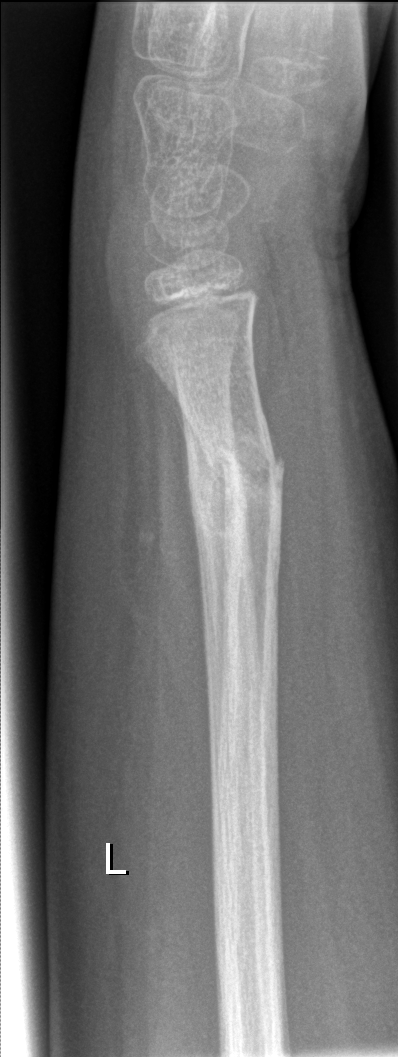 Lat, Lt plain radiograph of the wrist, follow-up —
{"osteopenia": "present", "fracture": "1 @ [x1=179, y1=415, x2=288, y2=536]"}